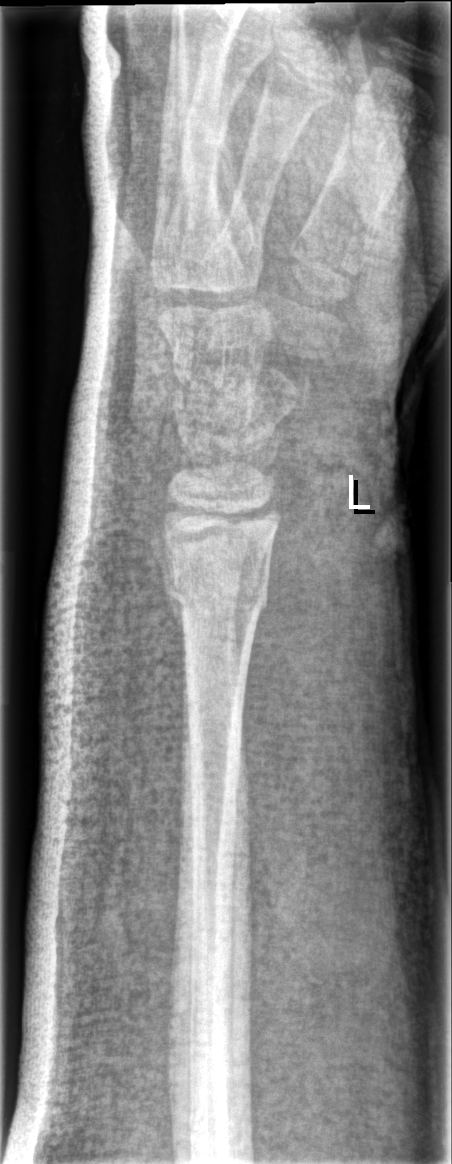
Lat view · left wrist plain film · 452 x 1164 px:
fracture: 1 @ 165,569,271,636